Lat view · R wrist radiograph · male, 8.6 yo — 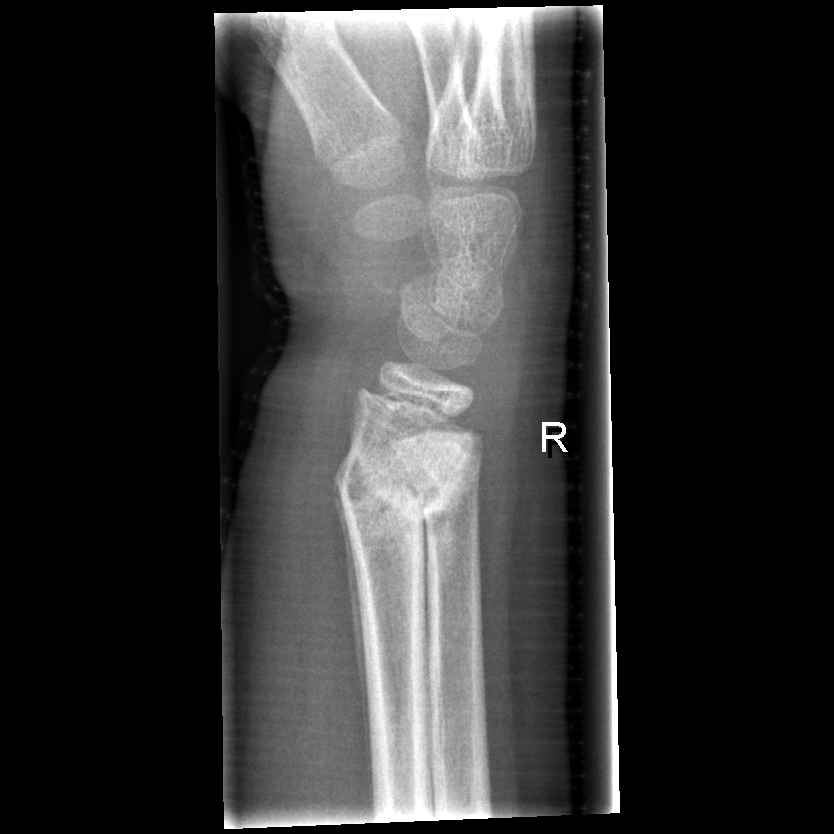 {"osteopenia": "present", "ao": "23r-M/3.1", "fracture": "bbox(330, 441, 461, 533)", "periostealreaction": "1 @ bbox(330, 447, 373, 816)"}